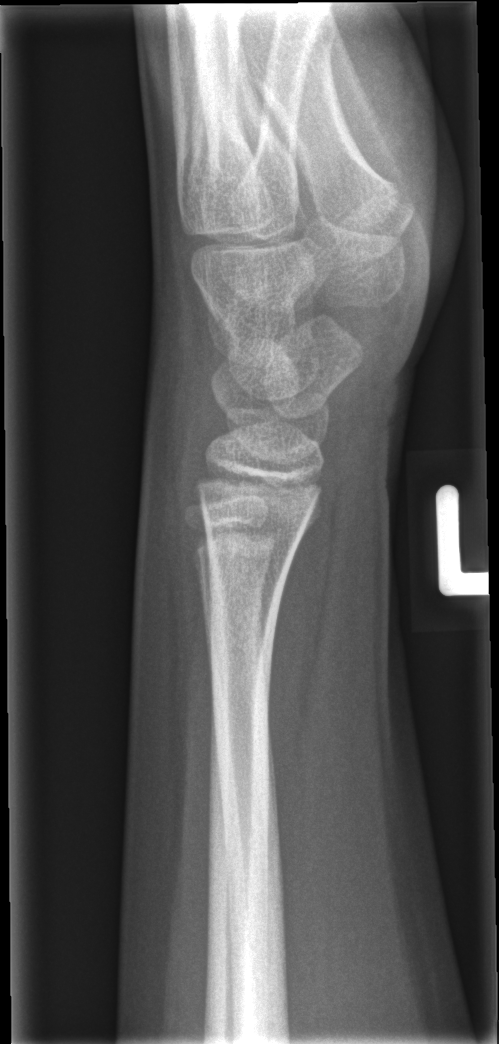
L wrist plain film | lat | pediatric patient (boy, age 11.3) | 499x1044
Fracture: none labeled.